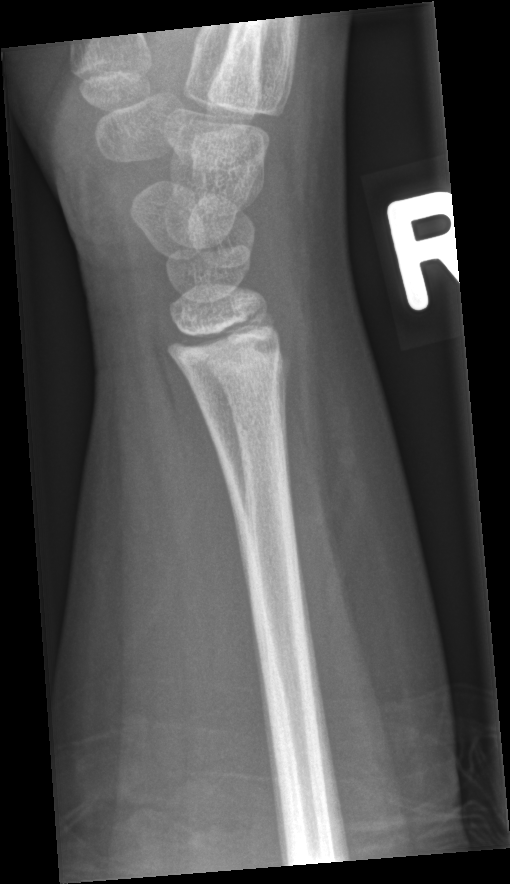

Lat, right wrist plain radiograph of the wrist, female, 6.7 yo, image width 73.4 mm.
Fracture = none labeled